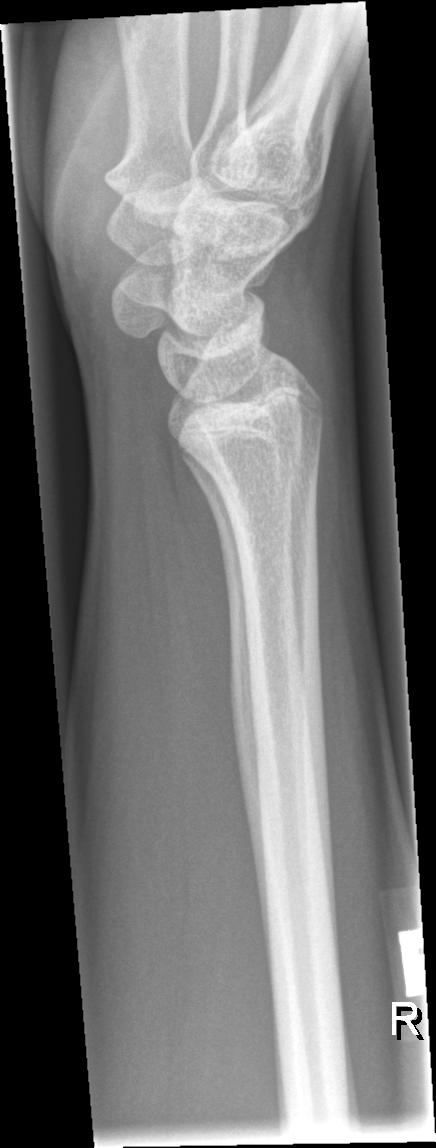

Right plain radiograph of the wrist, lat projection, pediatric patient (girl, age 14.7), index exam, acquired on Siemens.
Q: Fracture present?
A: Fracture: none labeled